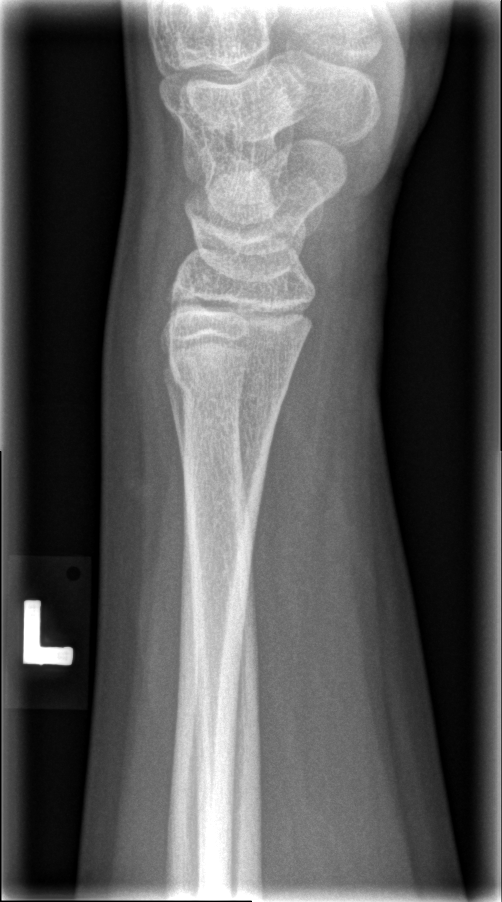

Lat · left wrist X-ray · image width 72.3 mm.
AO/OTA classification: 23r-M/2.1. Fracture identified at 168 347 293 408.